Lateral; R wrist plain film; detector: Siemens; image size 440x738:
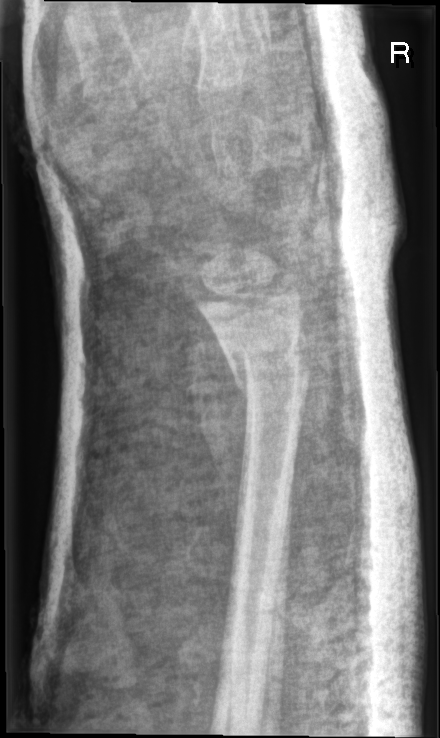

Fx: 1 @ bbox(222, 322, 313, 398)